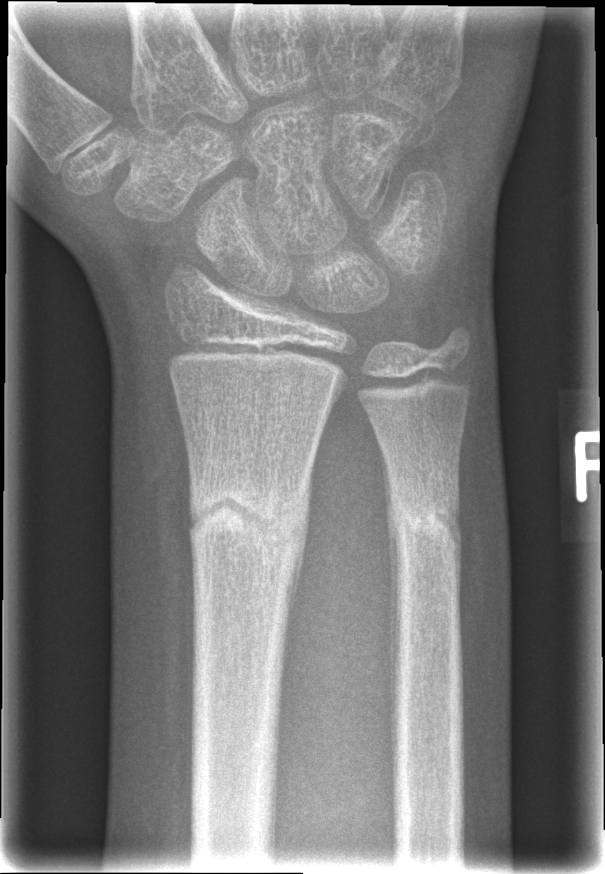 PA view; right wrist X-ray; 11.5y M; follow-up; Siemens:
FINDINGS: (pixel coordinates, top-left origin, xyxy) Fx identified at <182,470>-<313,589>; <382,480>-<464,575>. Two periosteal reaction at <381,444>-<399,776>; <284,462>-<313,659>. Osteopenia.